Left wrist X-ray, lateral view, 515 by 1238 pixels:

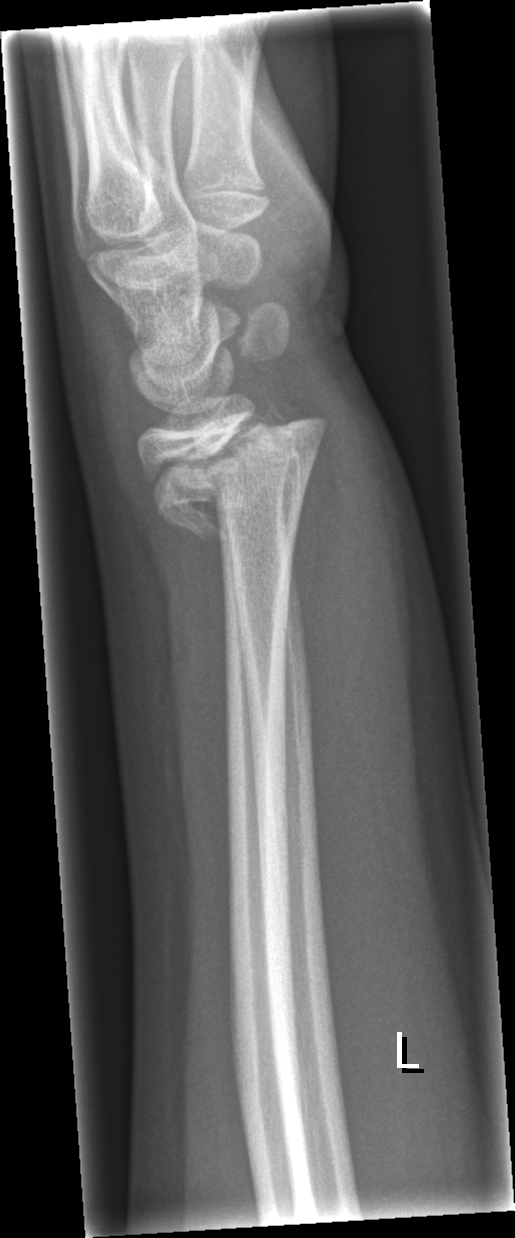
- AO code 23r-E/2.1.
- Fx: [129, 398, 327, 546].